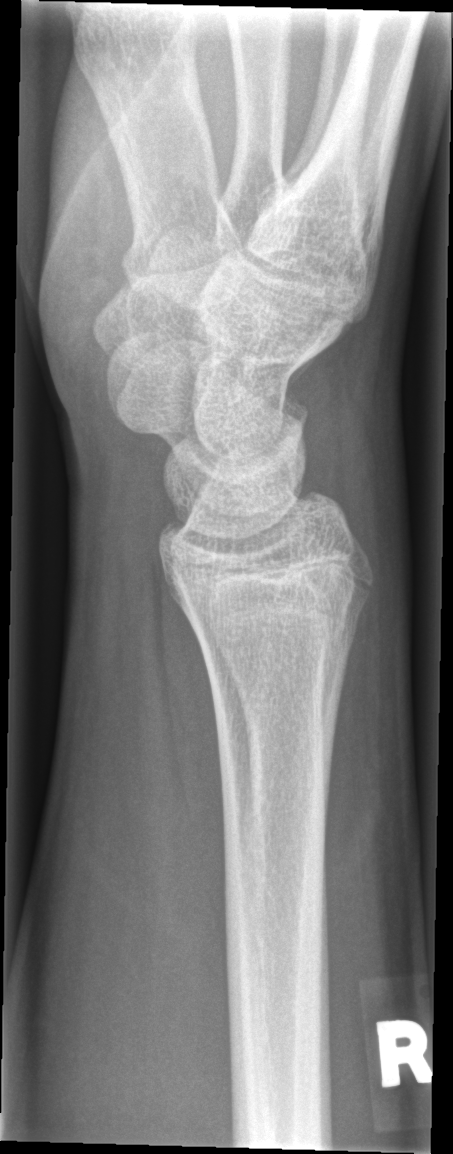
Lateral projection, R pediatric wrist radiograph, age 16.4 y, boy, initial study.
AO code 23r-M/2.1. Bone fracture — (left=181, top=584, right=370, bottom=670).